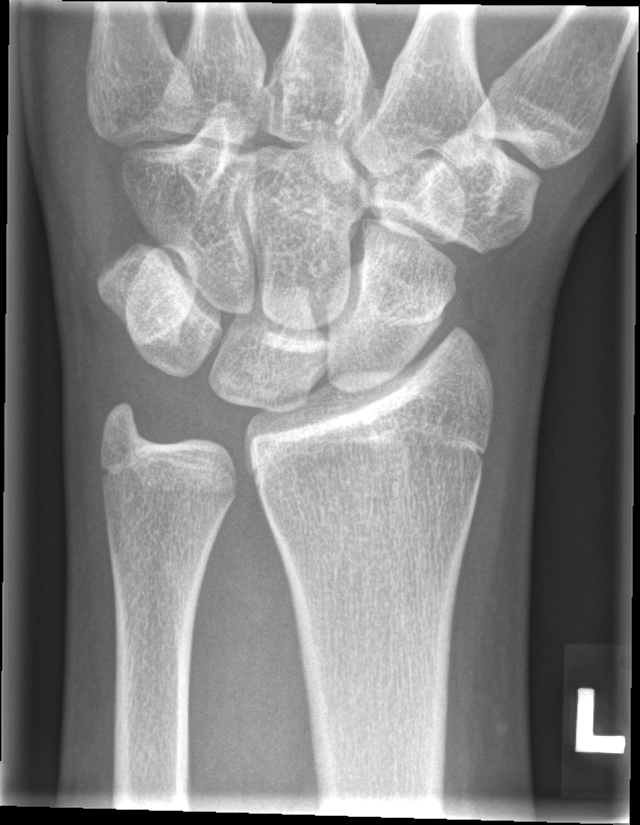

Left wrist plain film; frontal projection; pediatric patient (girl, age 15.1)
FINDINGS: No fracture labeled.